Lateral · right wrist XR · follow-up study.
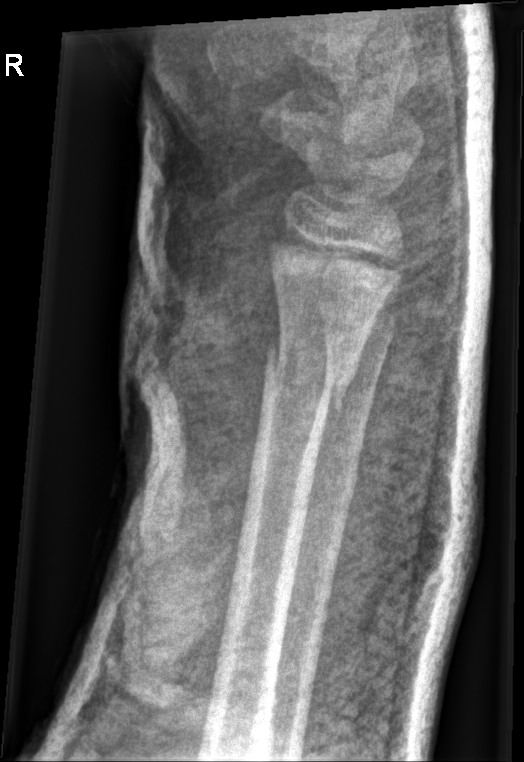   fracture: (260, 330, 364, 415); (294, 455, 362, 505)